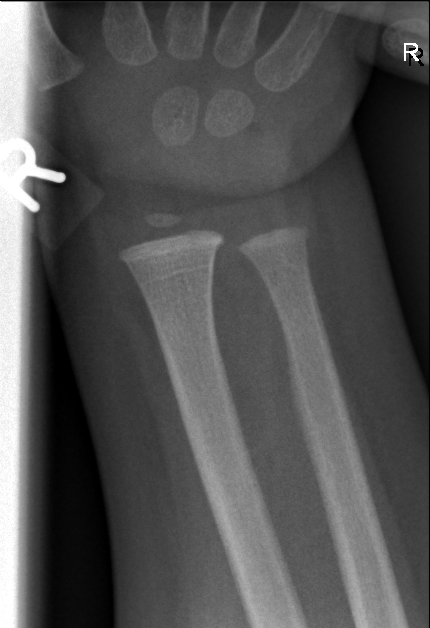 Posteroanterior view · R wrist XR · age 1.9 y, boy · index exam · equivocal findings:
Fx: none.